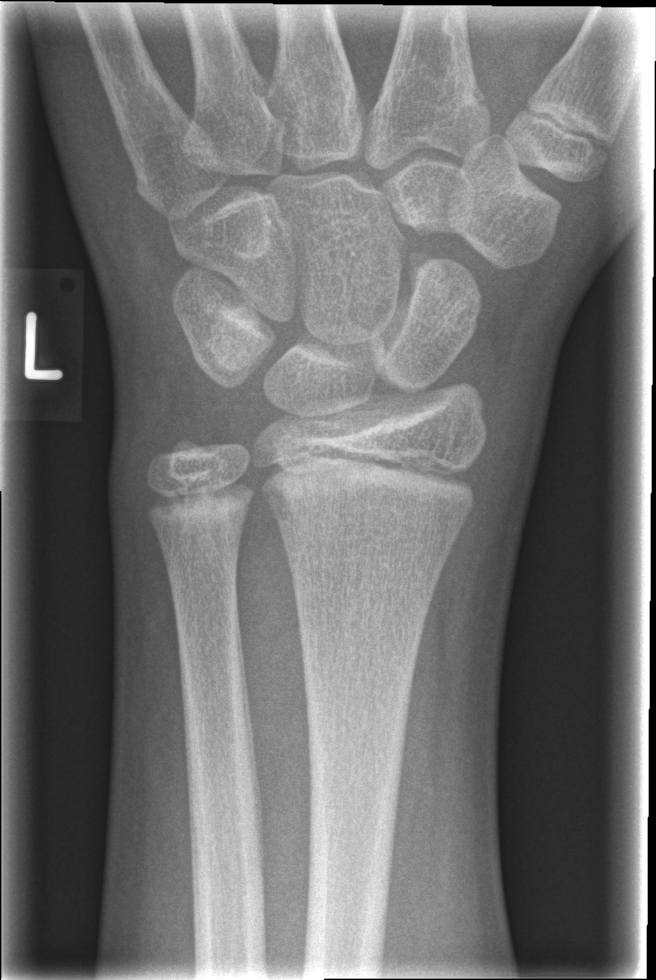
Frontal, Lt wrist XR, index exam.
{"fracture": "none labeled"}